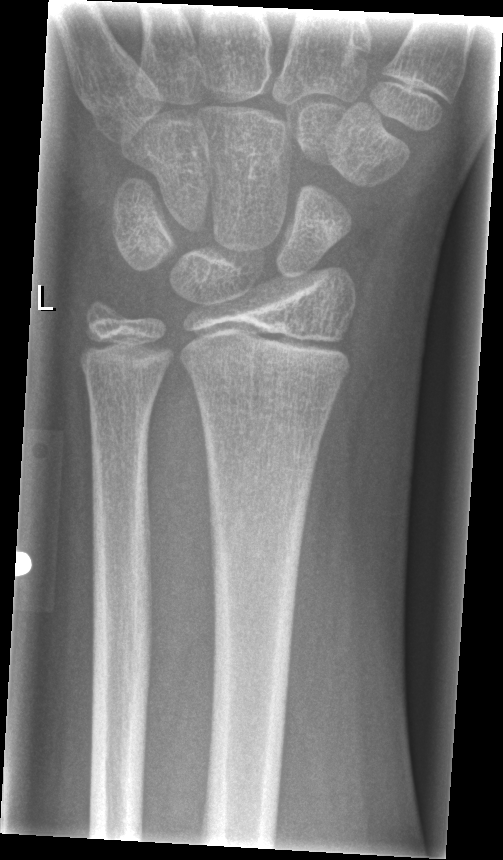 Lt wrist plain film · posteroanterior projection · 10.6y M · 72.4 mm image width:
Fracture present, though not clearly seen in this view.